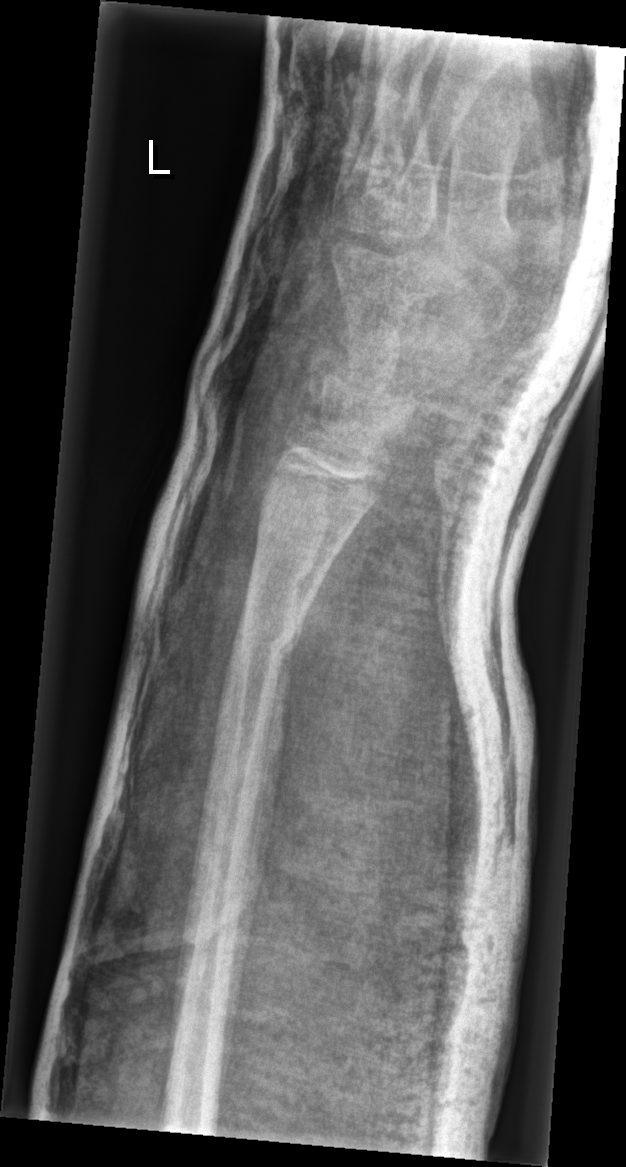 Lat projection; left wrist XR; pediatric patient (girl, age 9.2); follow-up; in cast —
Q: Fracture present?
A: One Fx at bbox(229, 608, 308, 673)
Q: What is the AO/OTA classification?
A: Fracture classified AO/OTA 23-M/2.1